R wrist X-ray · posteroanterior · presentation radiograph · image size 541x830: 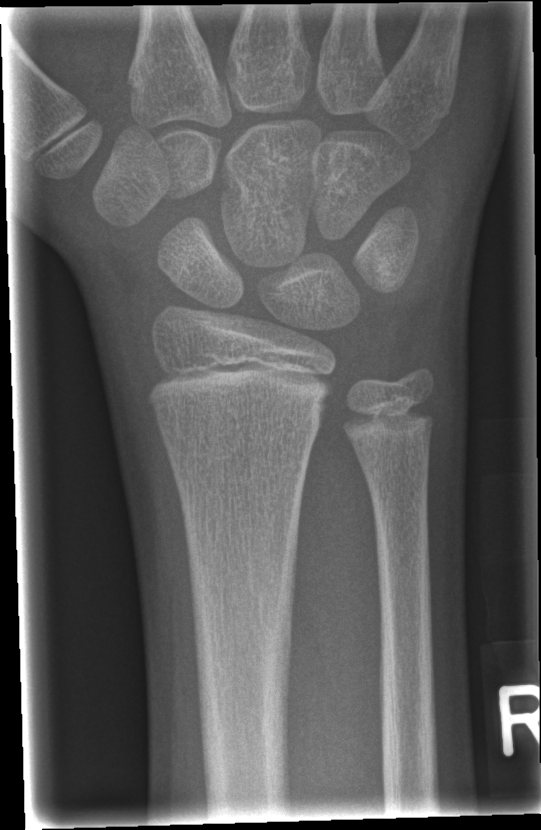

Findings: No fracture bounding box.